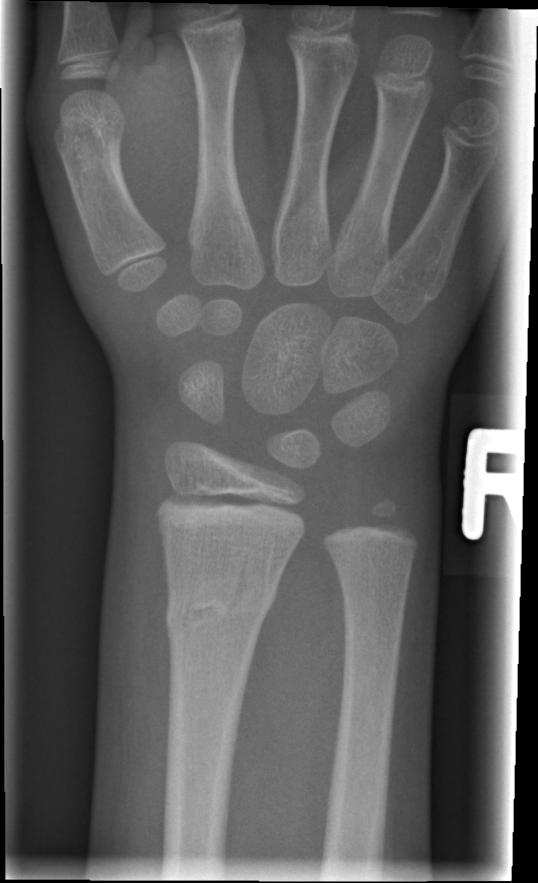
Posteroanterior projection · Rt plain radiograph of the wrist · pediatric patient (male, age 8.2) · 538 by 883 pixels —
Fracture: (161, 559, 280, 645). AO/OTA classification: 23r-M/2.1.